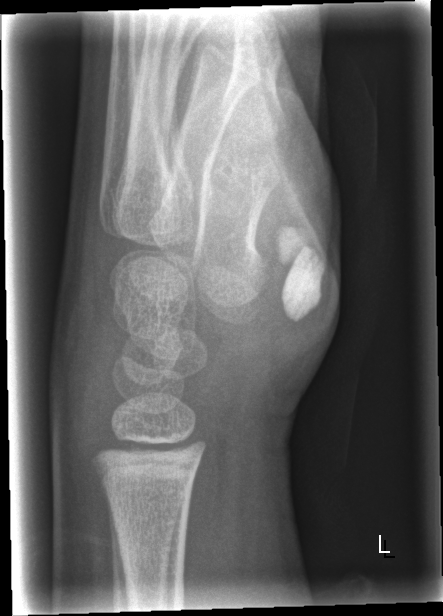
Left plain radiograph of the wrist; lateral; age 7.2 y, boy; initial study; Siemens; 63.8 mm image width —
FINDINGS — (boxes as x1,y1,x2,y2 (top-left / bottom-right, pixel units)) Foreign body: <275,223>-<326,325>. Fx: none.